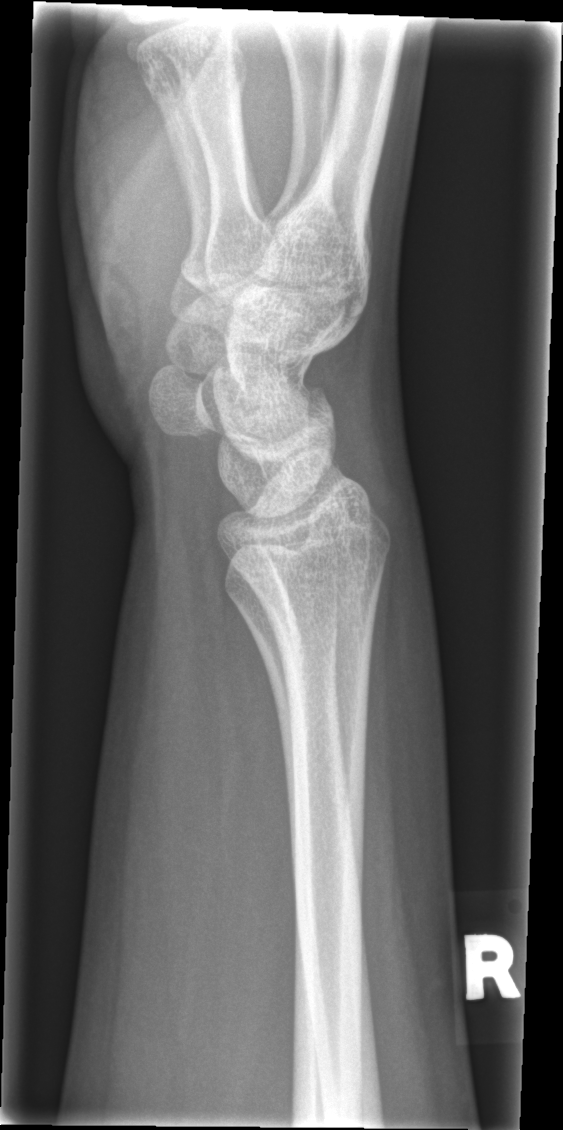

Right wrist plain film; lat view; 563 by 1130 pixels
{
  "fracture": "none labeled"
}